AP; left wrist radiograph; 11.3y M; in cast; detector: Siemens: 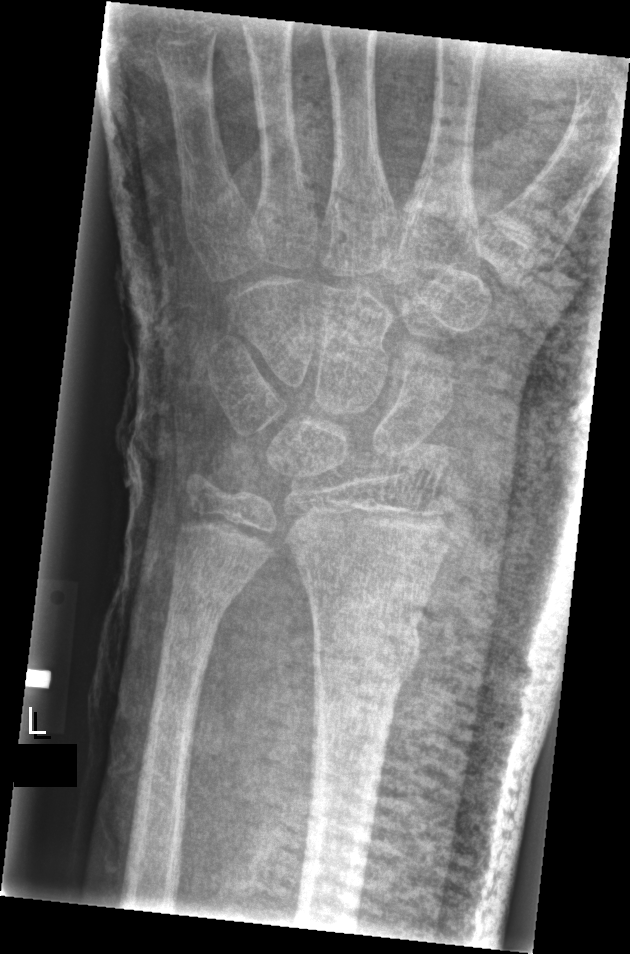 Findings: (coordinates are [x1, y1, x2, y2] in image pixels) Two Fx at [308, 598, 423, 691], [162, 567, 244, 631]. AO/OTA classification: 23-M/2.1.